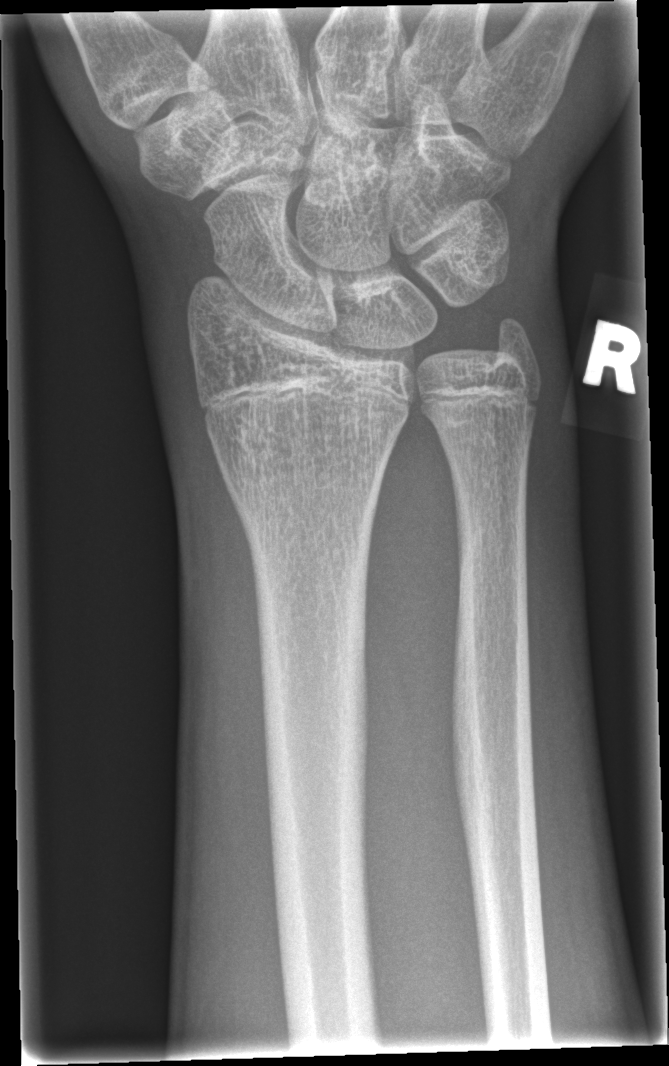 Frontal projection; right wrist pediatric wrist radiograph; male, 16.2 yo; initial study:
Fracture: none labeled